Right wrist pediatric wrist radiograph · AP view · presentation radiograph
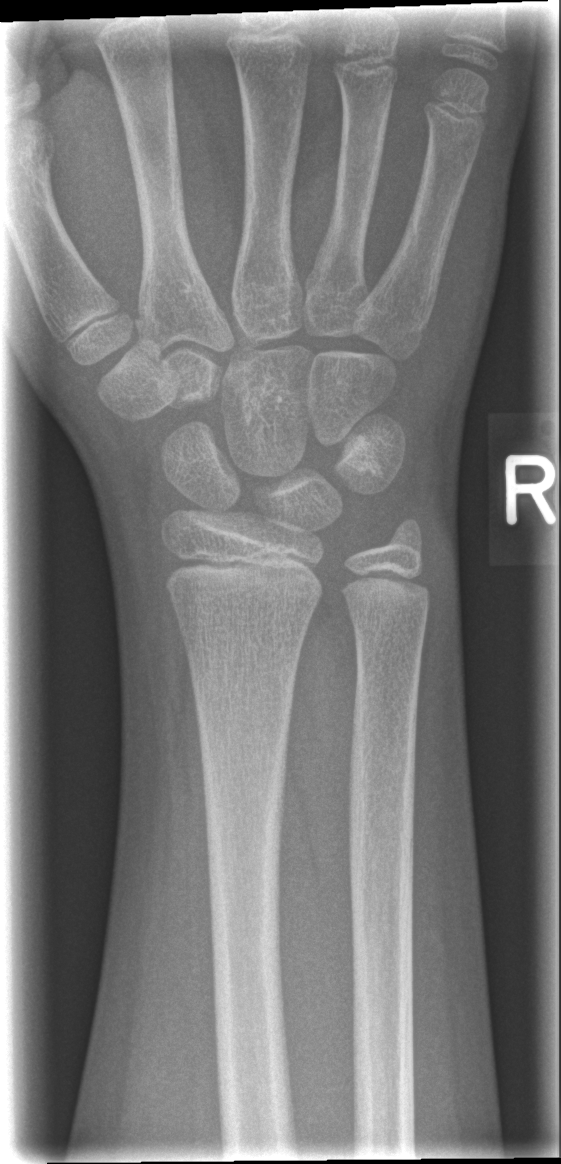
FINDINGS — No fracture annotation.